Lat view · left wrist radiograph · 45.4 mm image width:

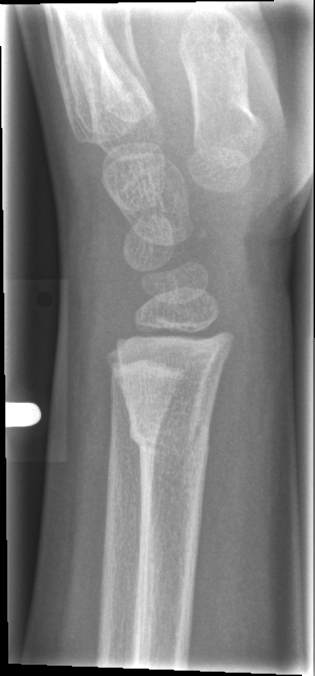

bone fracture: 1 @ 124 404 215 460
AO classification: 23r-M/2.1